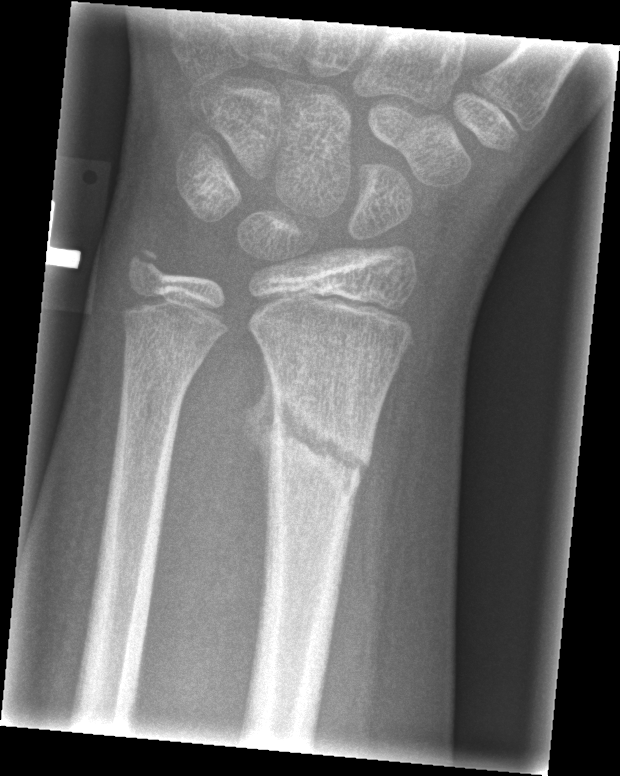
PA projection | left wrist X-ray | 620 x 776 px
Findings: (pixel coordinates, top-left origin, xyxy) Fx: (left=262, top=387, right=372, bottom=506); (left=122, top=237, right=172, bottom=286). Osteopenic. Periosteal thickening identified at (left=232, top=352, right=279, bottom=506).